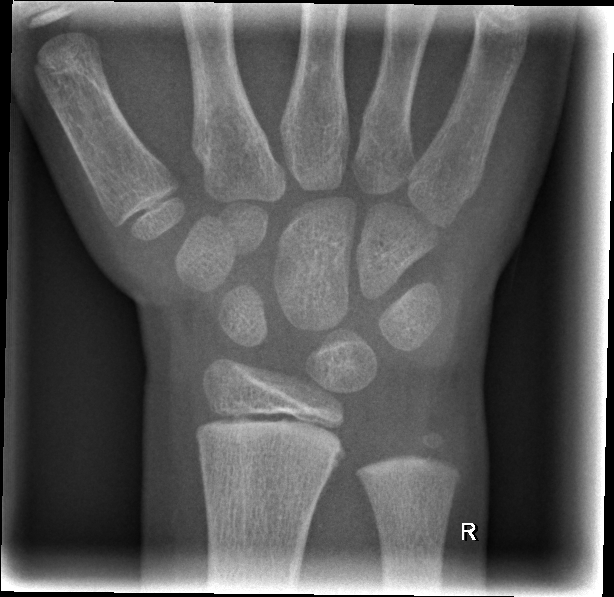

Posteroanterior view; right wrist plain film; 8.8-year-old male —
Findings: No Fx annotated.